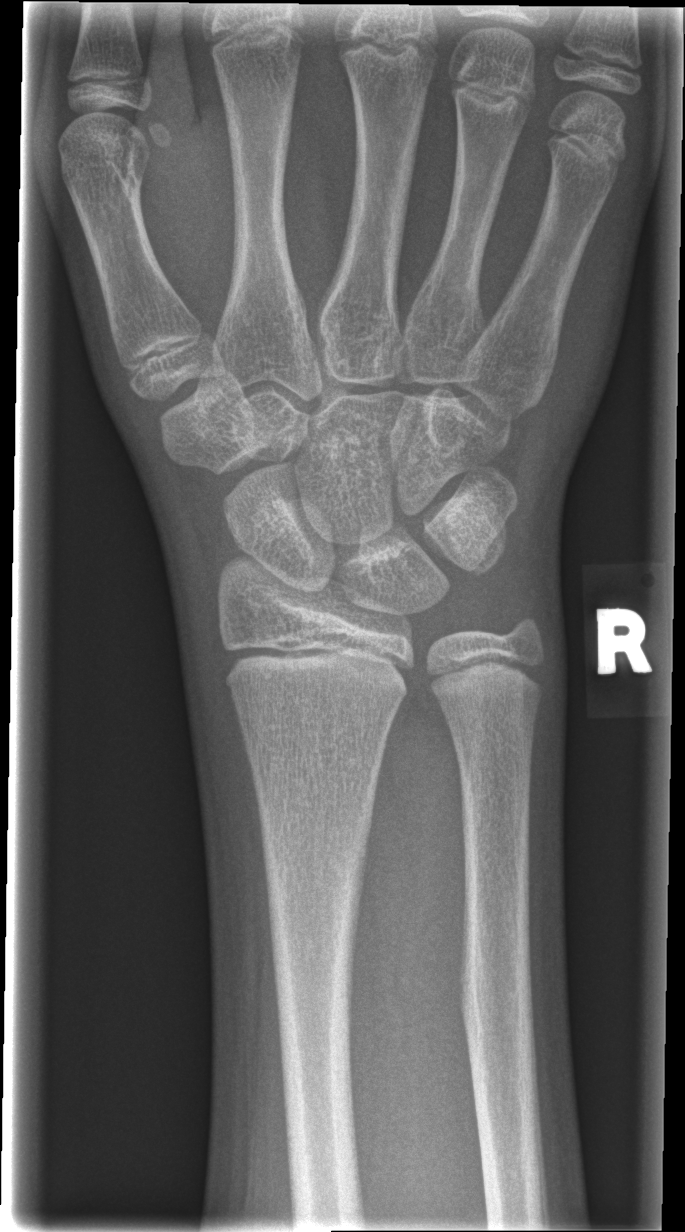
Rt wrist XR | frontal projection | detector: Siemens
  fracture: none labeled